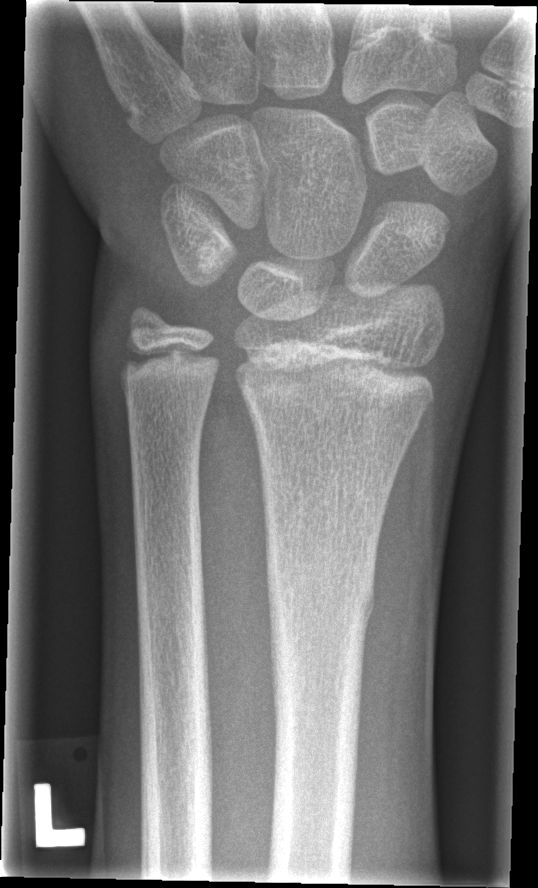

L wrist radiograph; AP projection; 12y M —
One bone fracture at 264 555 378 640. AO/OTA classification: 23r-M/2.1.